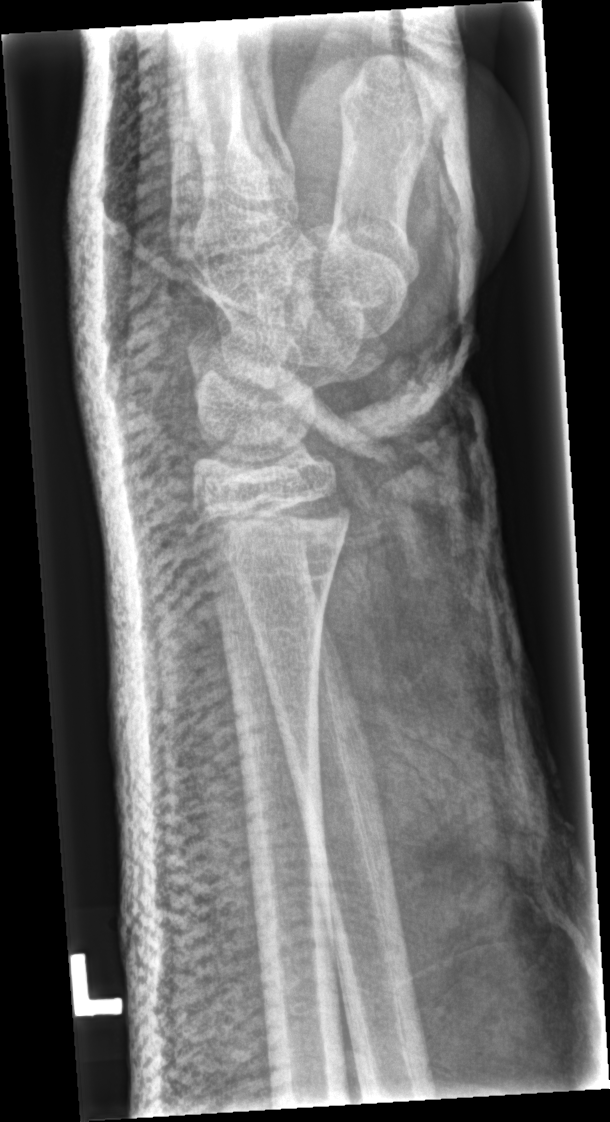 Left wrist radiograph · lat projection · 13.7y F · imaged through cast · 610 by 1122 pixels.
AO/OTA classification: 23r-E/2.1; 23u-E/7.
Fx — bbox(183, 476, 359, 557).